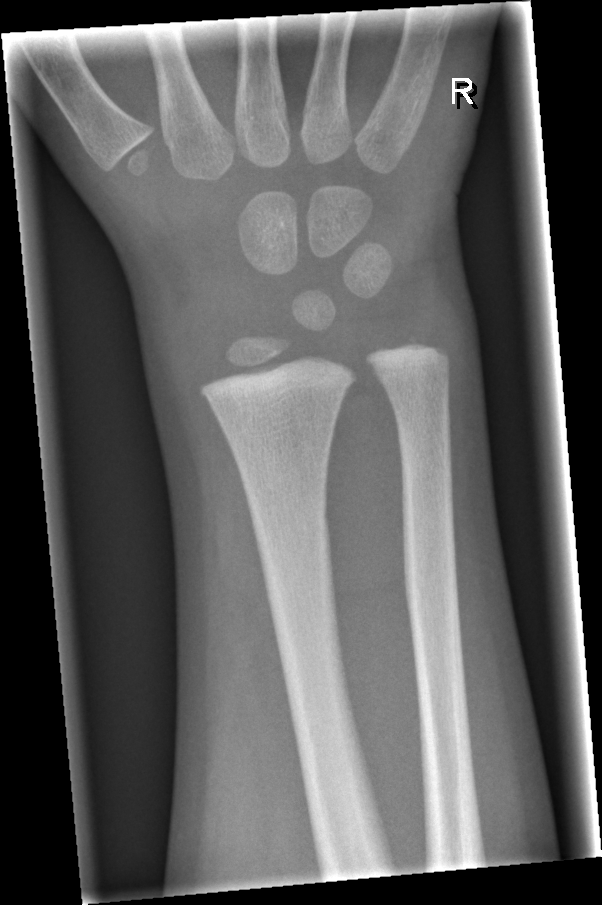 Frontal projection; R plain radiograph of the wrist; pediatric patient (female, age 4.4).
* No fracture bounding box.